Rt wrist X-ray, lat view, 9y F, detector: Siemens.
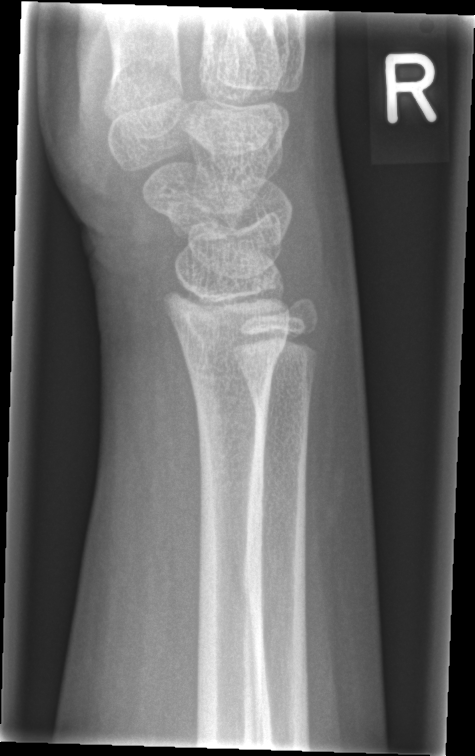

- One Fx at <172,324>-<291,380>.
- AO code 23r-M/2.1.